PA | R plain radiograph of the wrist | 82.5 mm image width
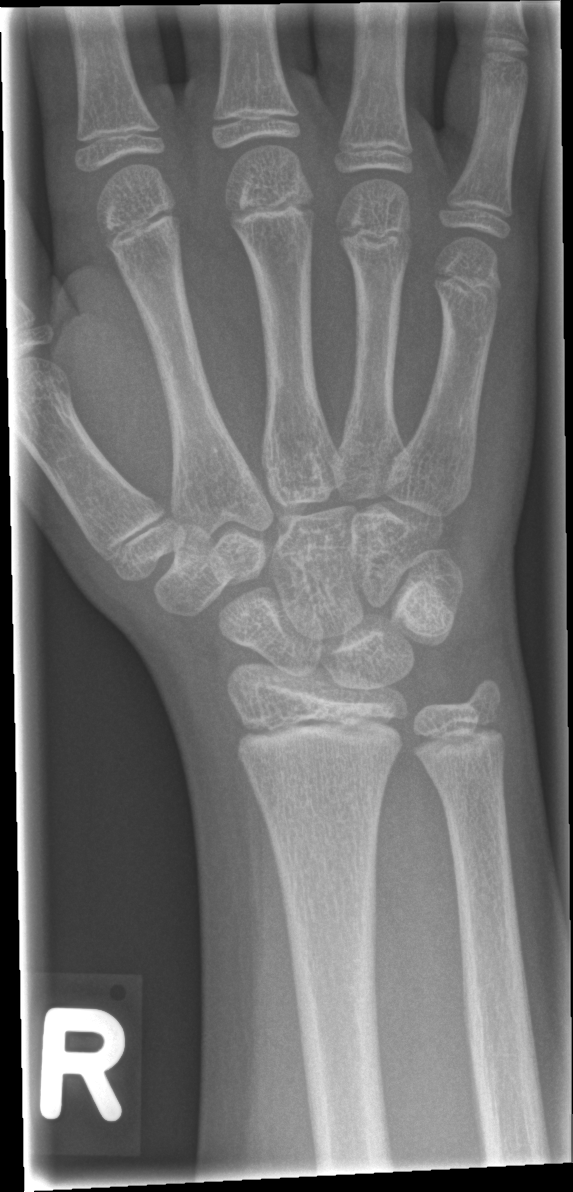
FINDINGS: No fracture annotation.